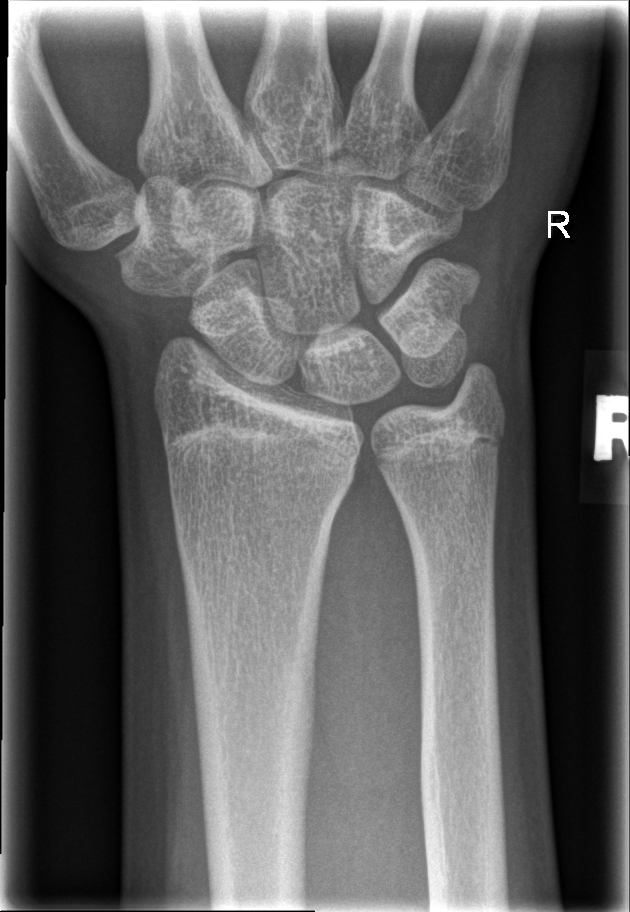 Right wrist X-ray | posteroanterior | 15.5-year-old female | presentation radiograph —
fracture: none labeled